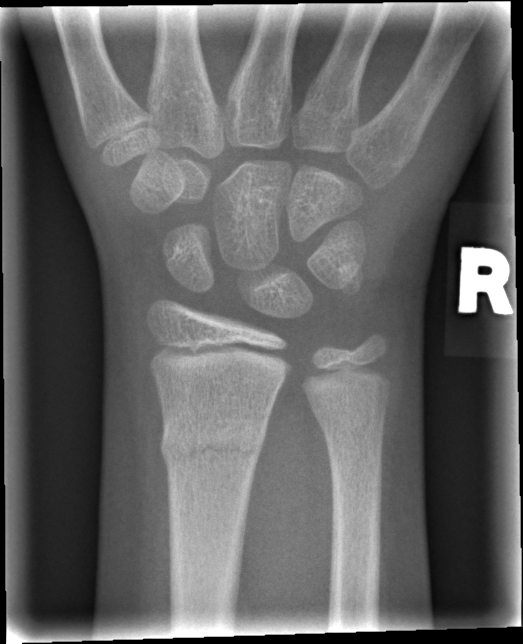

AP projection; Rt wrist radiograph; 8.7y F; index exam
Q: What is the AO/OTA classification?
A: AO code 23r-M/3.1; 23u-M/2.1
Q: Any fracture seen?
A: One Fx at 158 413 270 469